Left wrist radiograph · AP projection · detector: Siemens 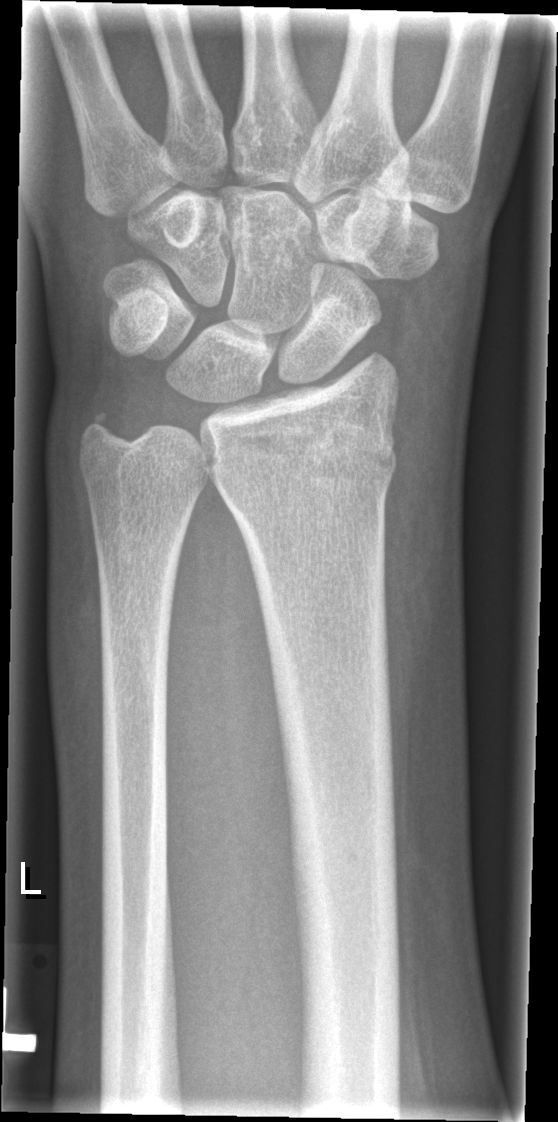 - Bounding boxes in image-pixel xyxy.
- AO/OTA classification: 23r-M/2.1; 23u-E/7.
- Bone fracture identified at <208,420>-<402,497>, <74,401>-<136,458>.